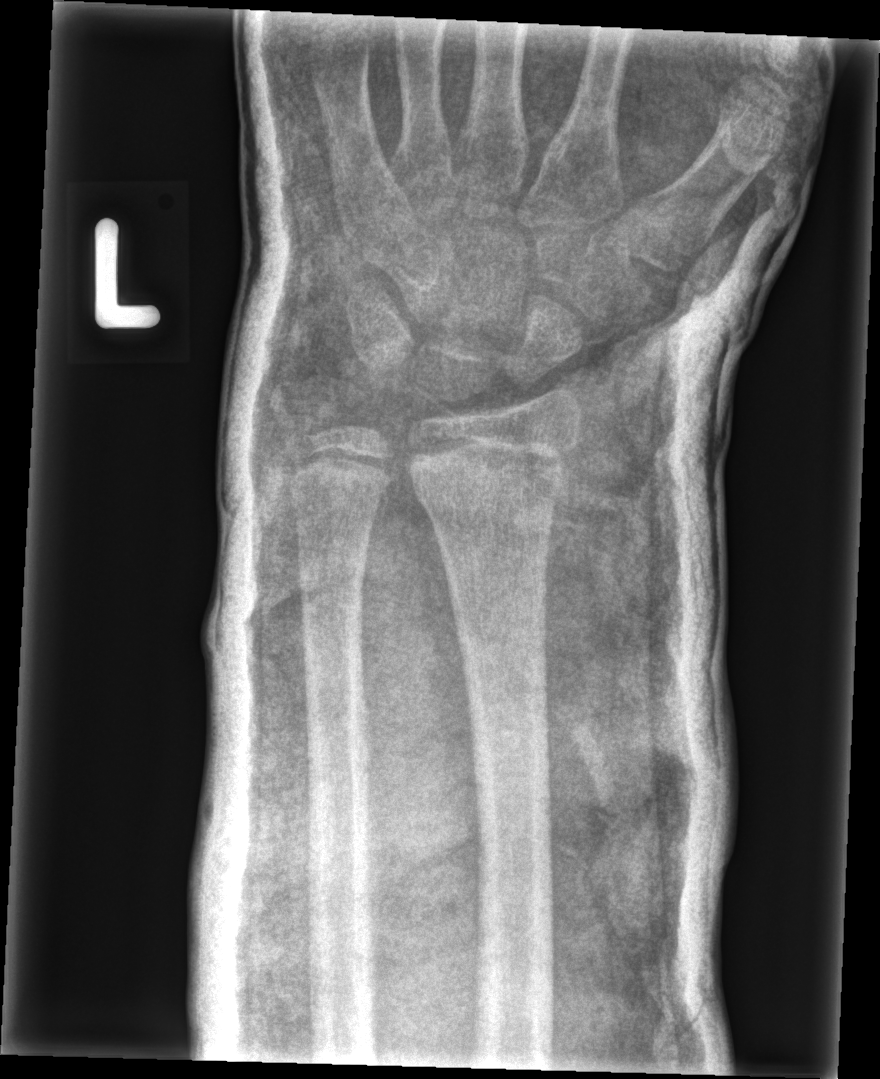

PA/AP projection; Lt wrist radiograph; female, 9.6 yo; cast present
(coordinates are [x1, y1, x2, y2] in image pixels)
Fx: (left=410, top=430, right=578, bottom=525)